PA view, Lt wrist XR, age 16.3 y, girl: 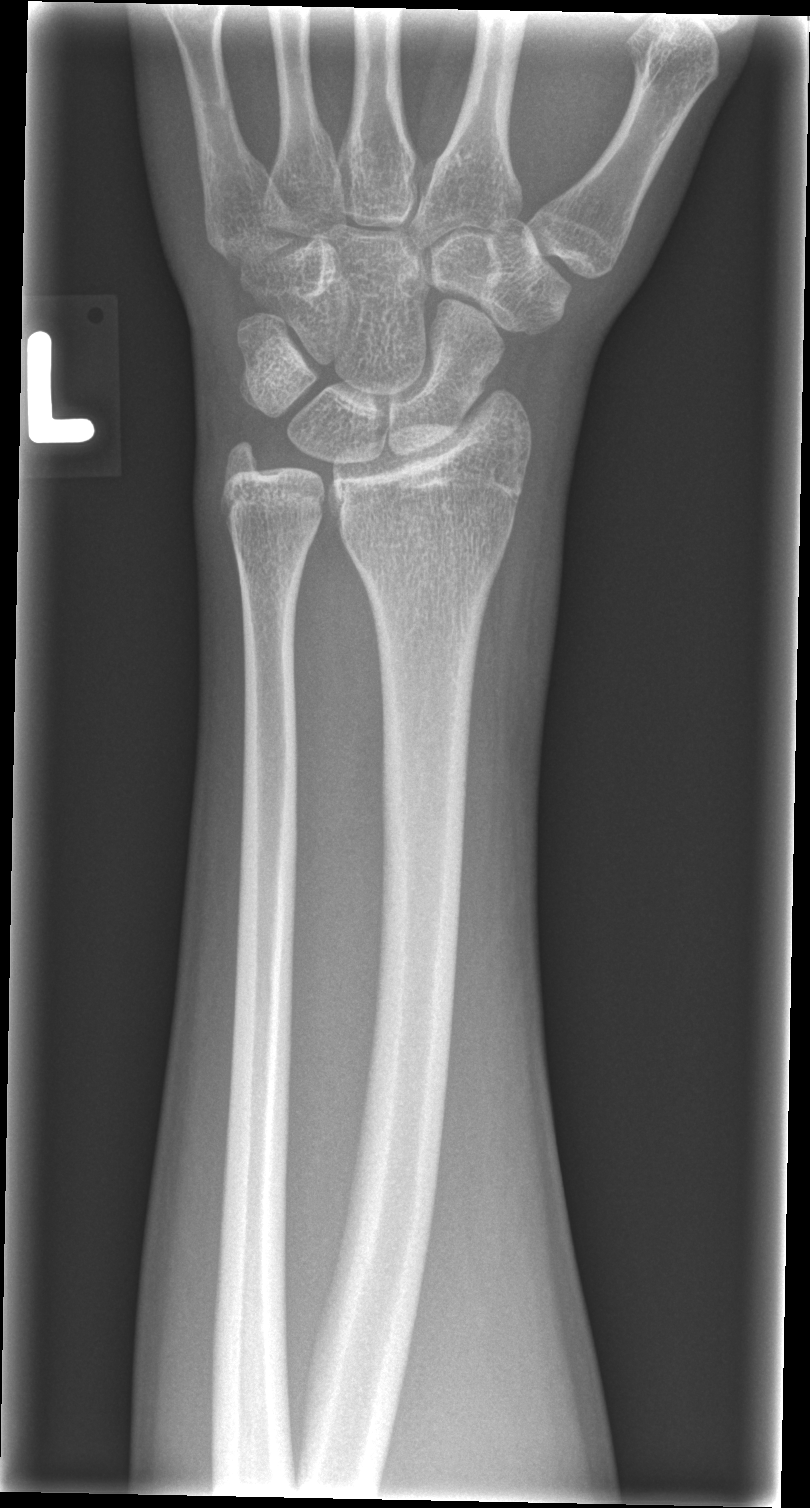 * No Fx annotated.